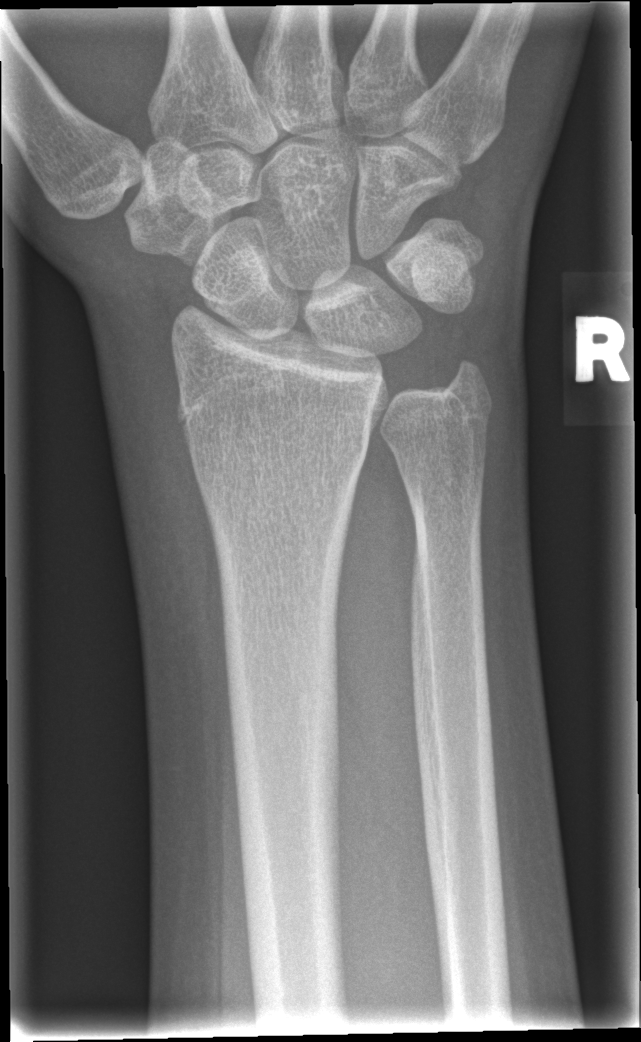

R wrist XR · frontal view · presentation radiograph · detector: Siemens —
Fx: none labeled